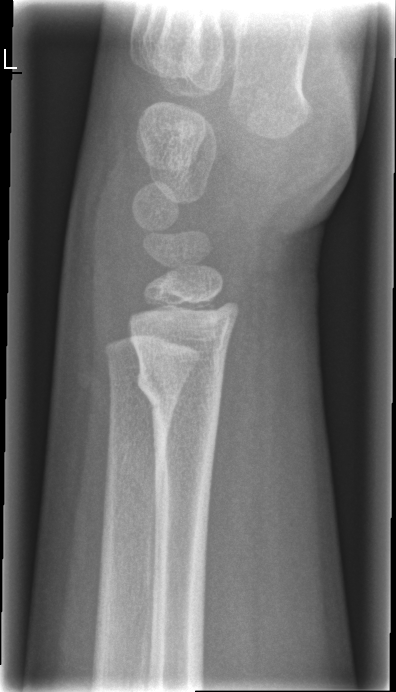 Left wrist XR; lat view
Fx = 134 356 227 418